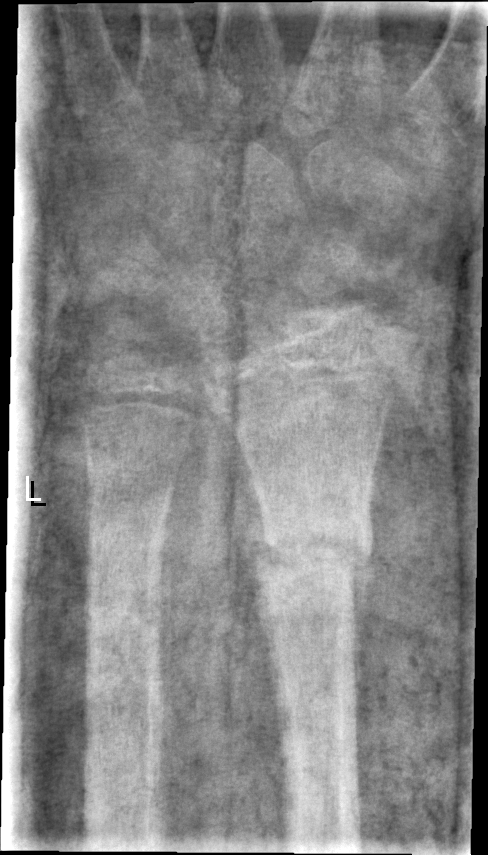

L wrist XR | AP projection | pediatric patient (male, age 9.6) | cast present | 488x855.
AO code 23r-M/3.1; 23u-M/2.1.
Fracture: 243 484 379 606.